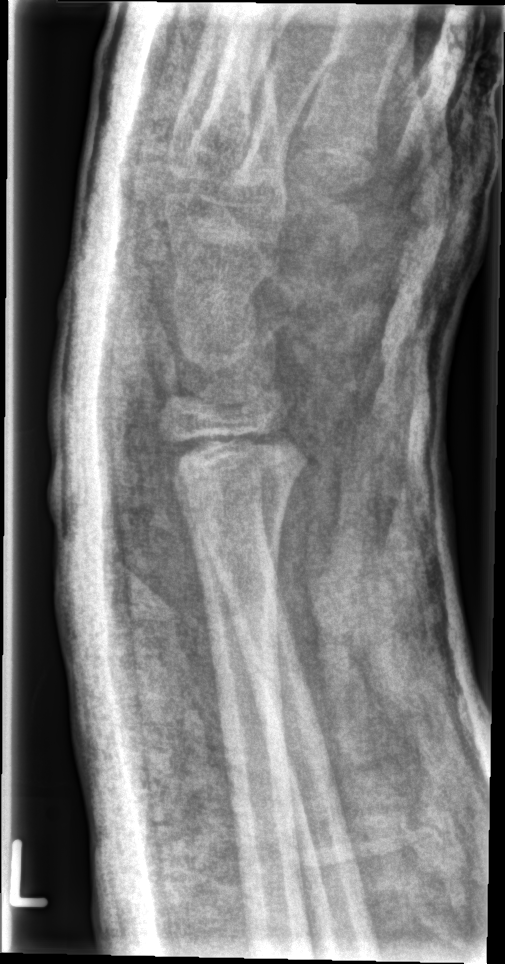 Left wrist plain film | lat | 10.7y M | detector: Siemens
Coordinates are [x1, y1, x2, y2] in image pixels. Fx: (left=149, top=420, right=313, bottom=490). AO code 23r-E/1.